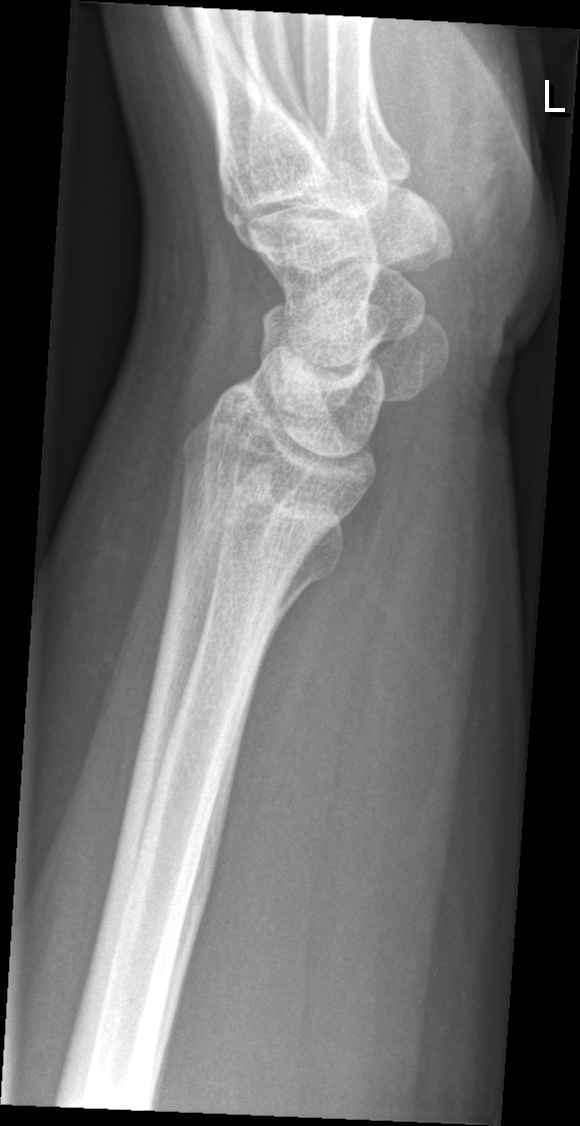

Lat view | left wrist plain radiograph of the wrist | age 17.4 y, boy:
Fx: none labeled